Frontal projection | Lt wrist XR | 9.1-year-old male: 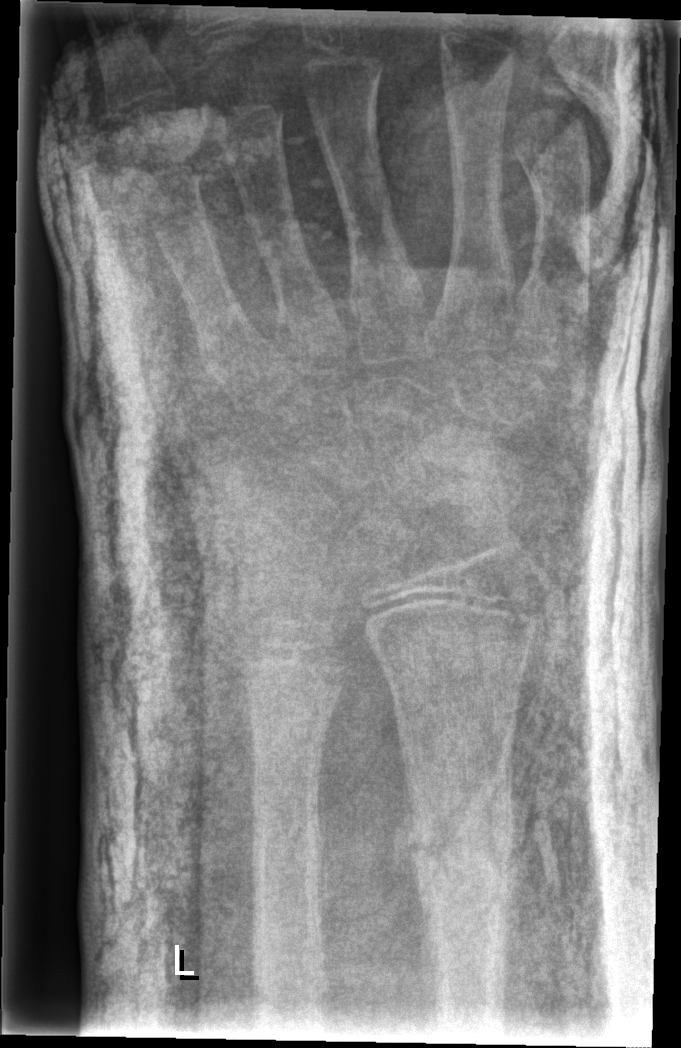
Q: What is the AO/OTA classification?
A: Fracture classified AO/OTA 23r-M/3.1
Q: Is there a fracture?
A: Bone fracture — (402, 817, 524, 883)